PA projection · L wrist radiograph · pediatric patient (female, age 8.2) · imaged through cast · image 93.3 mm wide · 648 x 1206 px

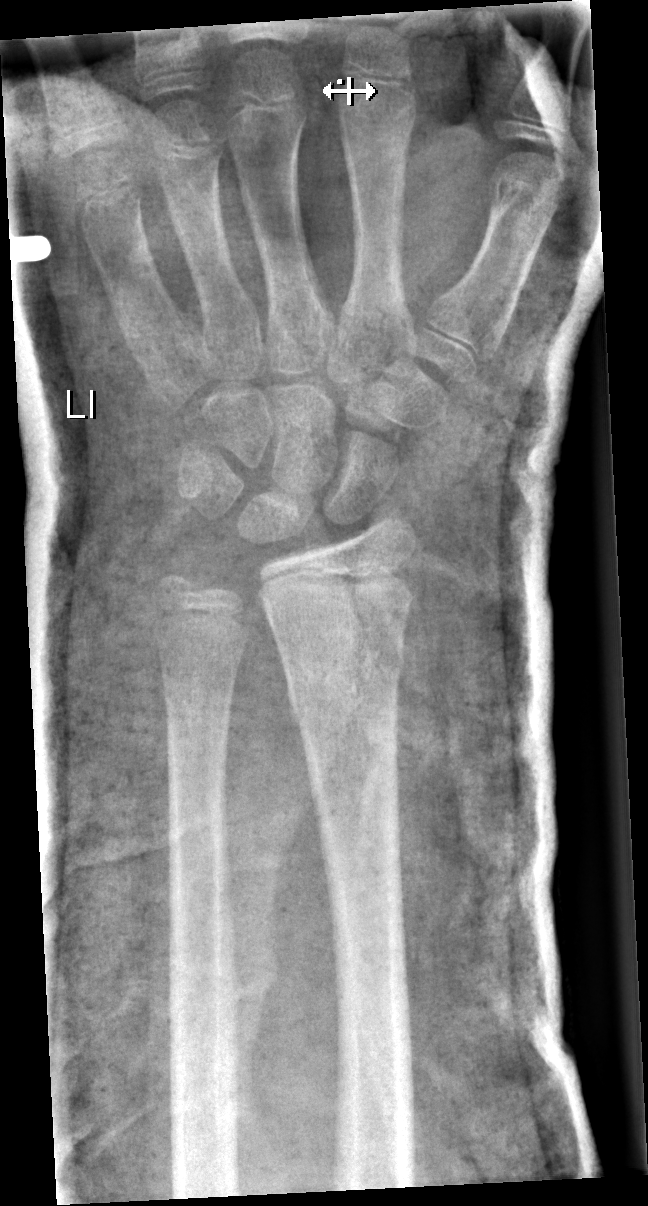

Fracture: (left=280, top=635, right=408, bottom=714)
AO/OTA: 23r-M/3.1